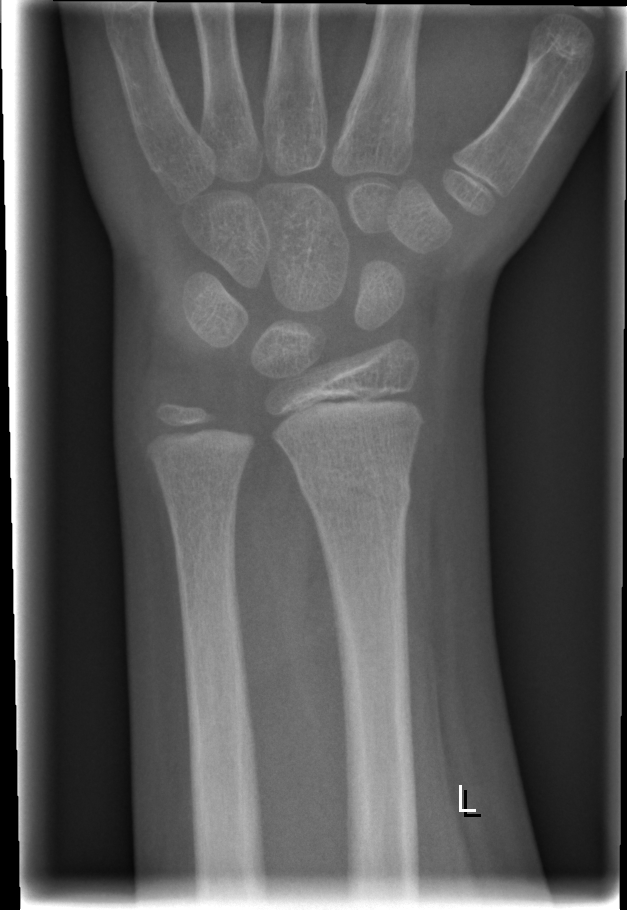

PA view | left wrist X-ray | pediatric patient (male, age 7.5) | presentation radiograph | Siemens | 90.3 mm image width:
(bounding boxes in image-pixel xyxy)
AO code = 23r-M/2.1
Fracture = [296, 467, 414, 518]